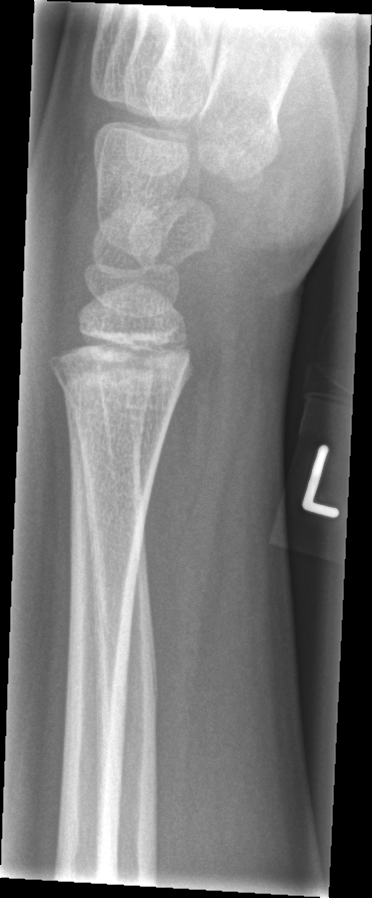
Lat projection; Lt wrist radiograph; 10.2-year-old male; 372 by 898 pixels:
- Coordinates are [x1, y1, x2, y2] in image pixels.
- Pronator quadratus fat-pad sign identified at bbox(132, 321, 234, 614).
- Fx identified at bbox(48, 346, 198, 413).